PA projection, left wrist XR, 11.6-year-old female, initial study

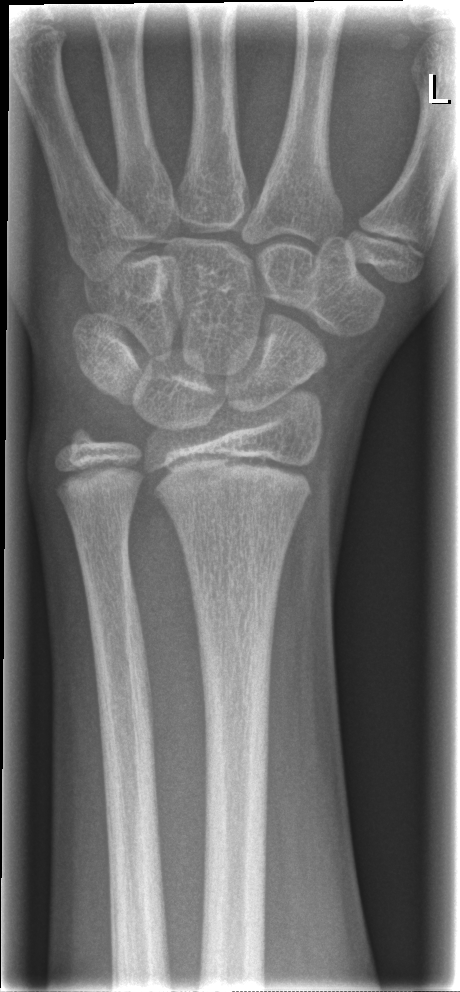

Fx: none.